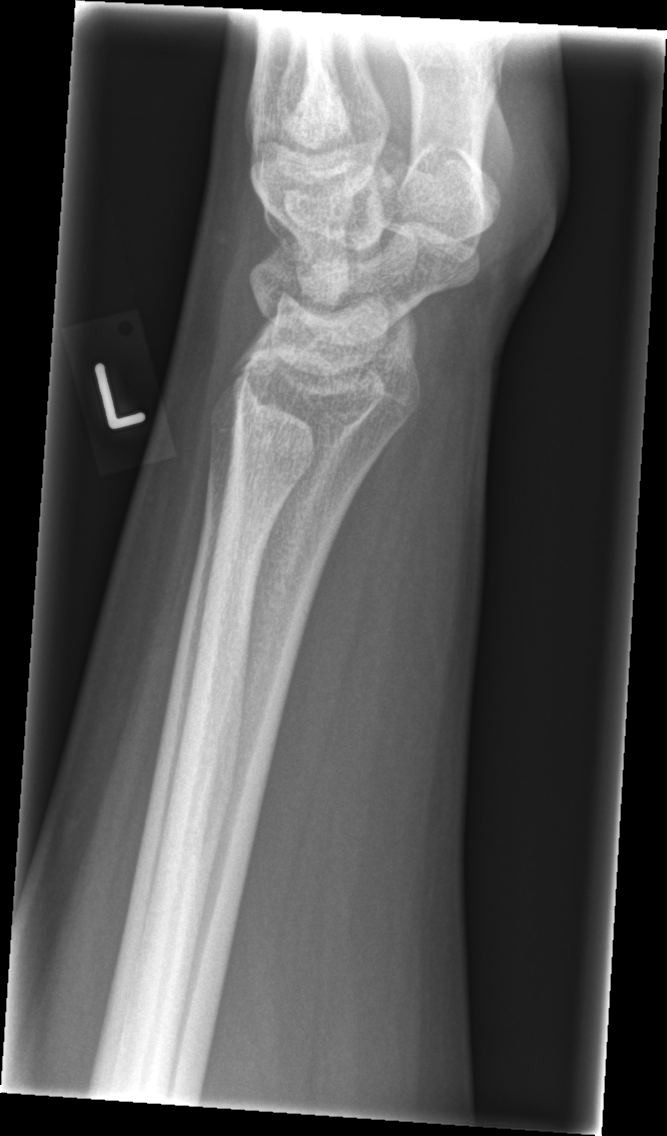
Lat projection | left wrist plain radiograph of the wrist | pediatric patient (girl, age 16.1):
fracture: none labeled